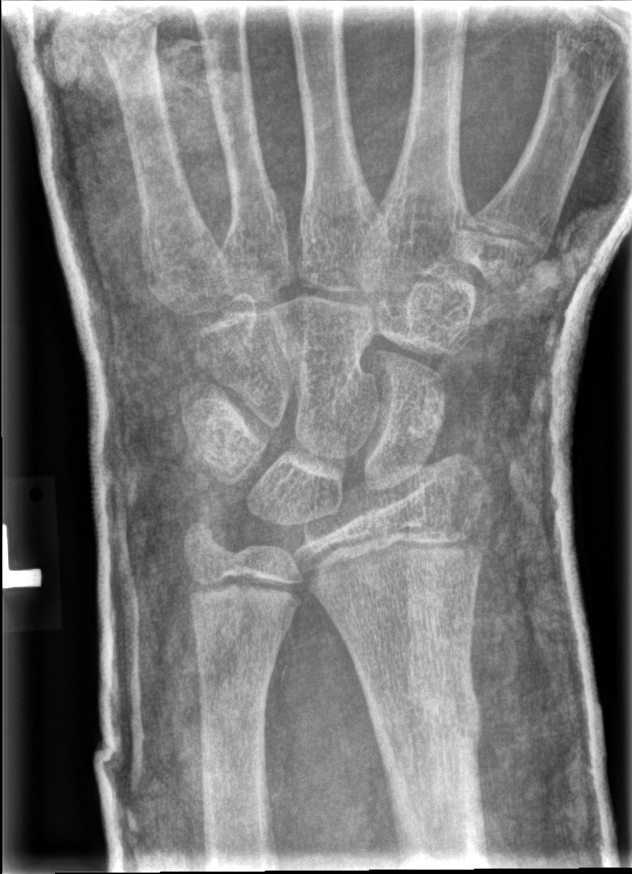 AP view · L wrist radiograph · cast in situ.
- One Fx at <361,664>-<486,774>.